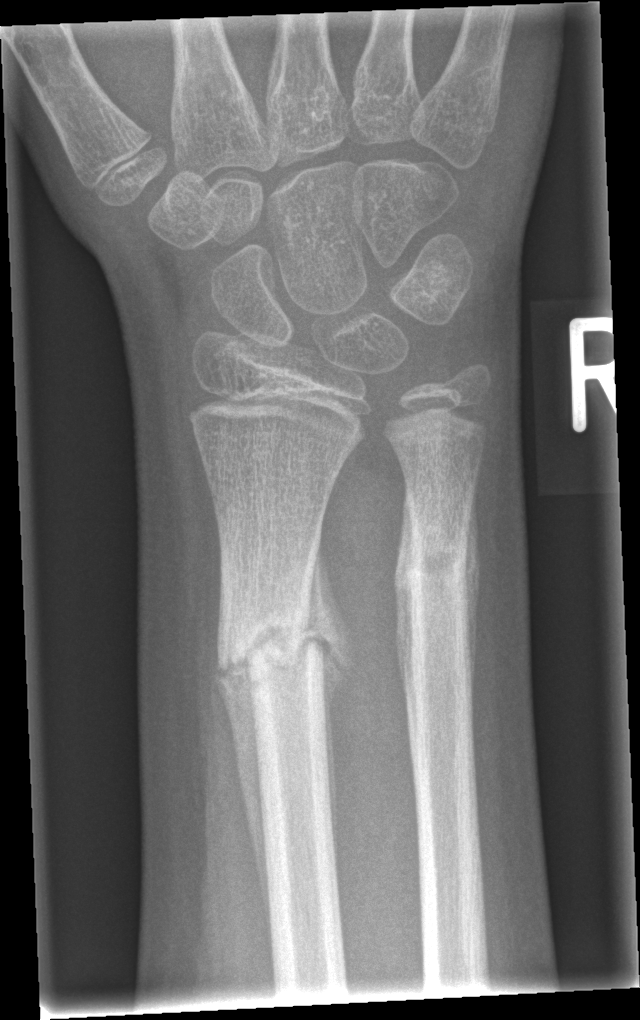 PA projection; right wrist plain radiograph of the wrist; 10.8y M; follow-up study.
* Boxes as x1,y1,x2,y2 (top-left / bottom-right, pixel units).
* Fractures — 212 581 333 697 | 389 536 476 610.
* Osteopenia.
* Four periosteal reaction at 211 656 273 972 | 303 525 354 890 | 394 490 418 800 | 463 497 480 703.
* Fracture classified AO/OTA 23-M/3.1.